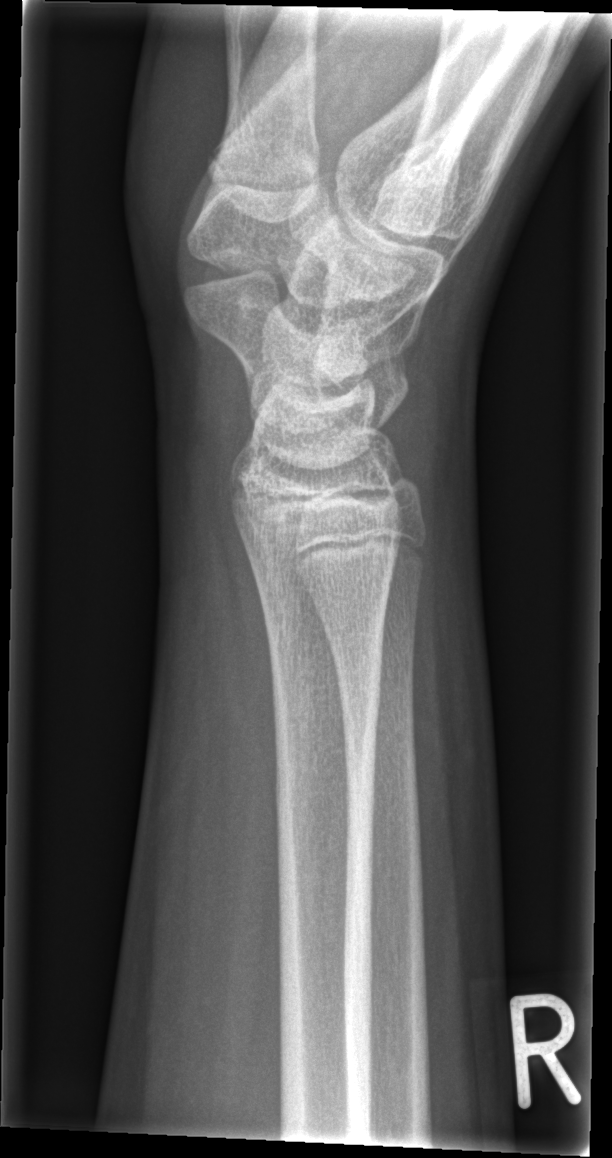 Right wrist XR · lat view · image size 612x1158
Q: Locate any fractures.
A: No fracture annotation